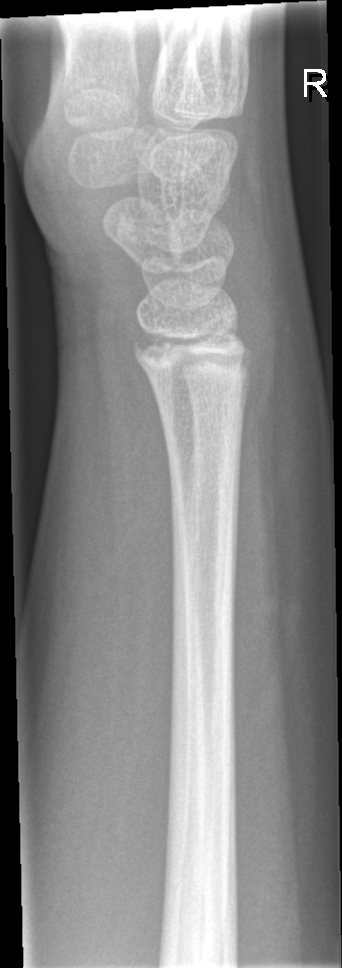

Lateral view, R wrist radiograph, equivocal findings, 49.2 mm image width —
Fx = 1 @ [129, 327, 248, 371]